Frontal view, left wrist XR, 15.9-year-old girl, index exam, detector: Siemens
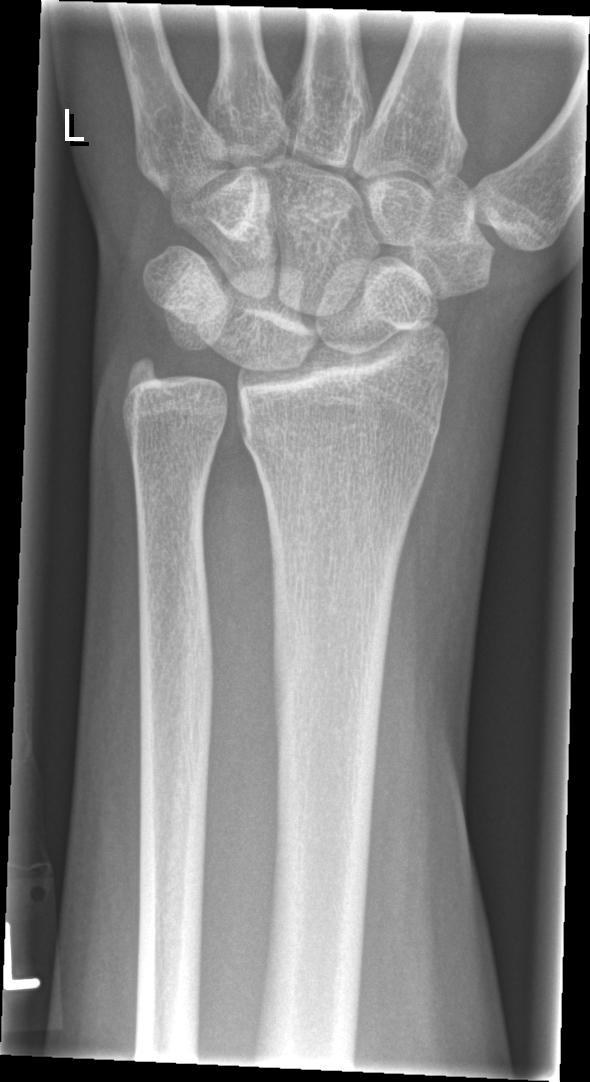
No fracture annotation.